Lat view | L plain radiograph of the wrist | index exam | image size 638x1342:

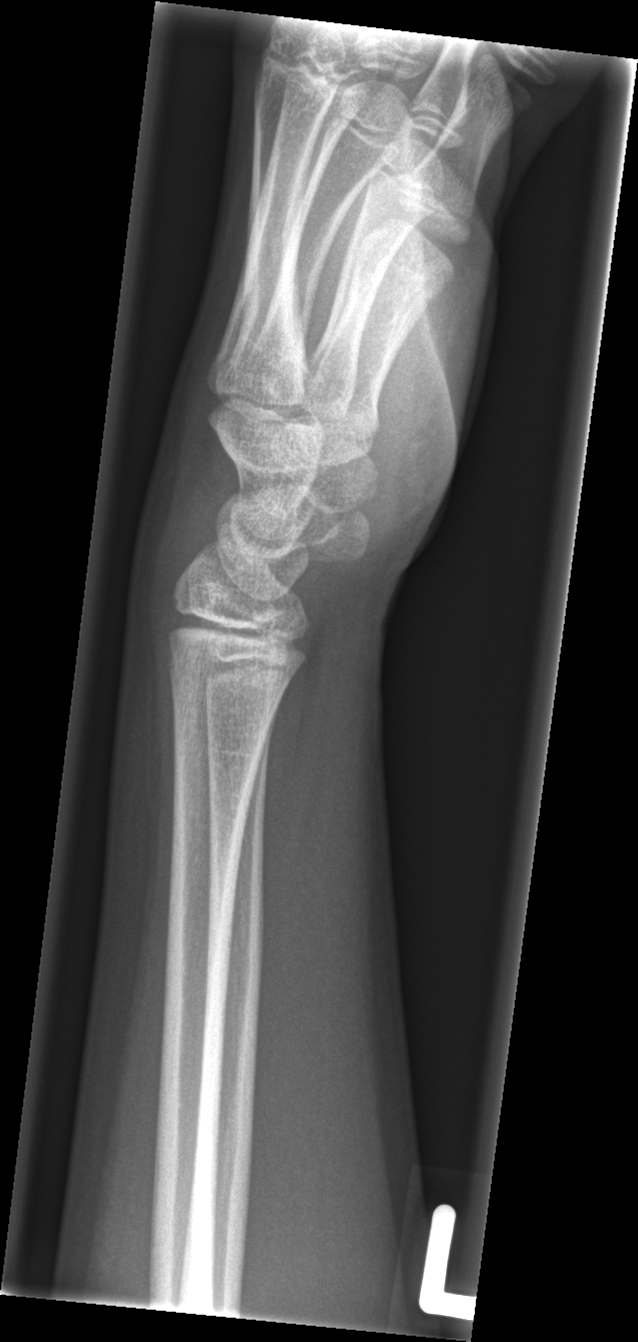

* No fracture labeled.